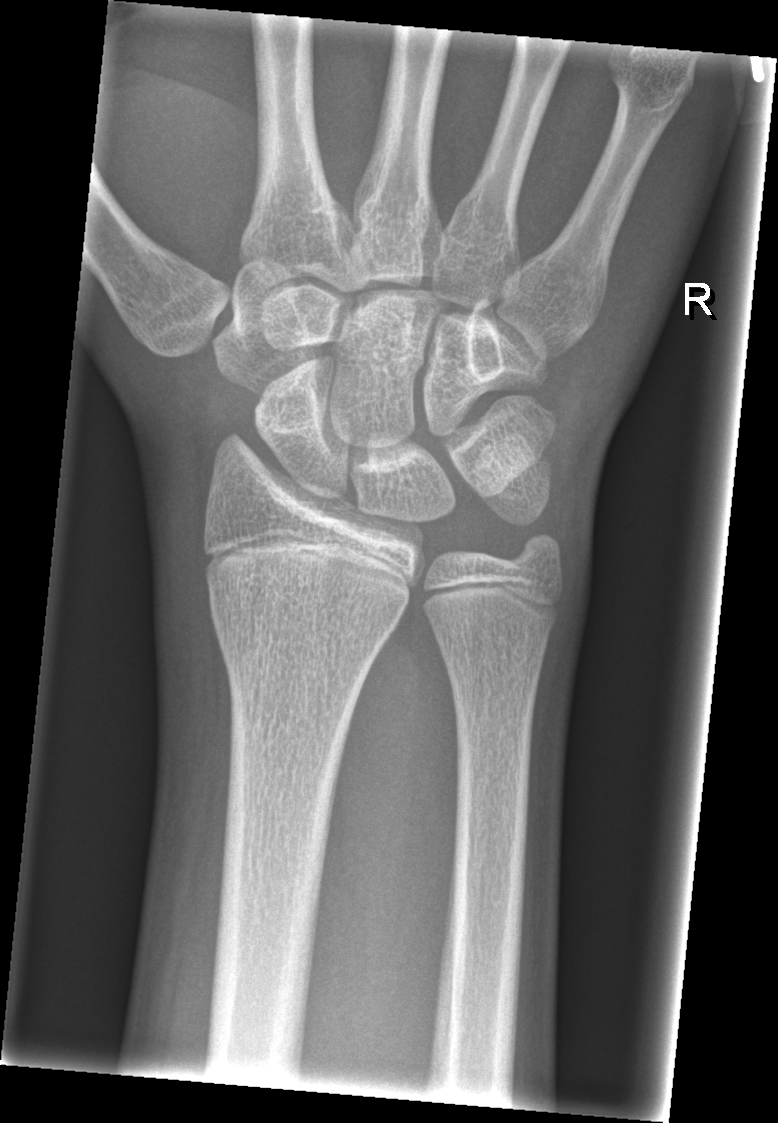
Frontal; Rt wrist X-ray; male, 15.1 yo:
FINDINGS: Fx: none.